PA, left pediatric wrist radiograph, subsequent exam, image size 558x916.
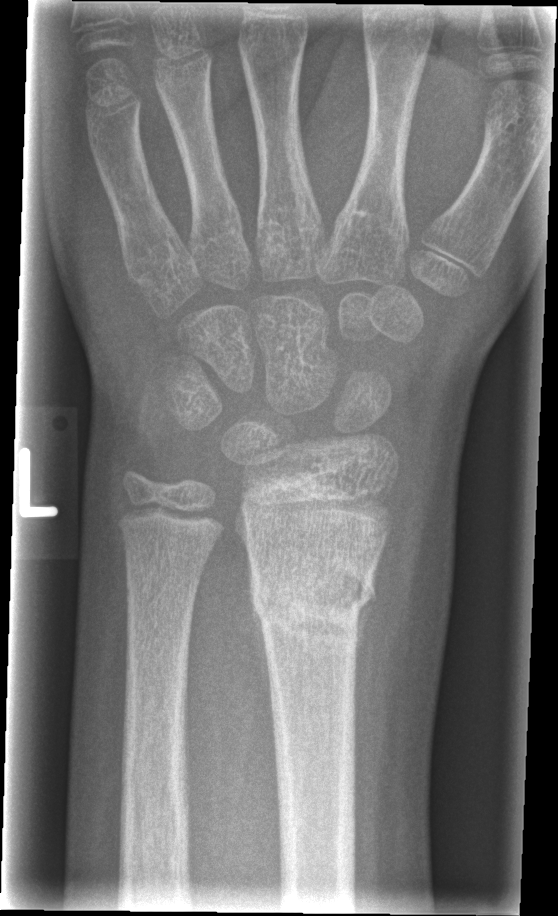 - Fracture classified AO/OTA 23r-M/2.1.
- Periosteal reaction — (left=252, top=606, right=275, bottom=740), (left=354, top=600, right=376, bottom=671).
- Reduced bone mineral density.
- Fracture identified at (left=245, top=567, right=380, bottom=642).